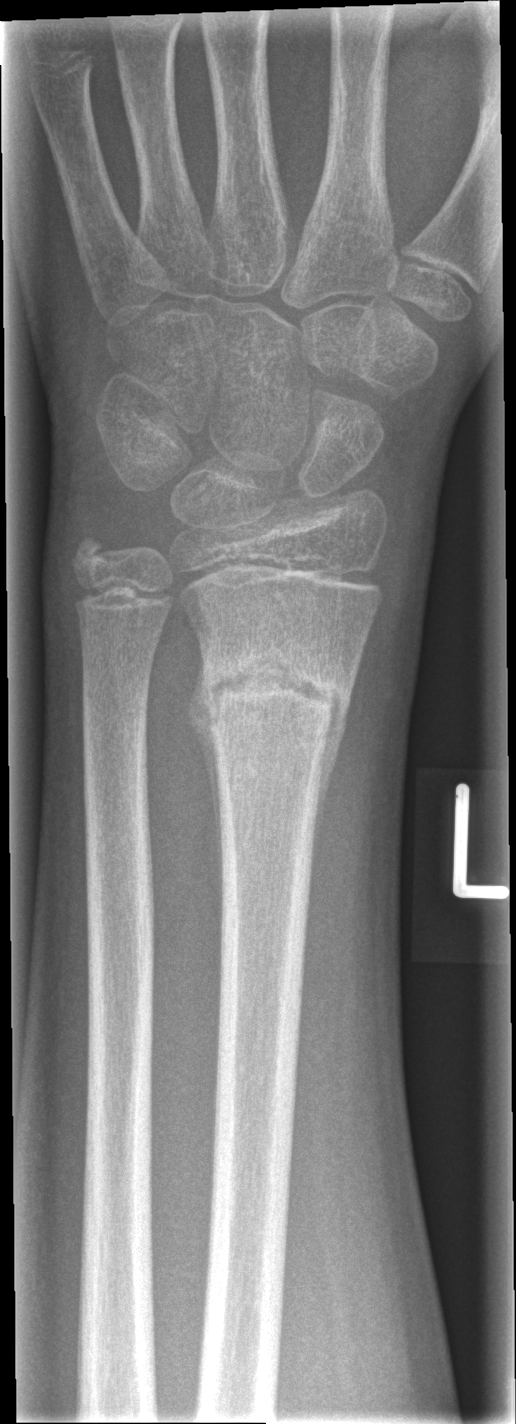

PA projection, left pediatric wrist radiograph, pediatric patient (boy, age 13), follow-up study, image 74.3 mm wide, image size 516x1424
  fracture: 2 @ [194, 636, 356, 739] [68, 514, 130, 587]
  periostealreaction: 2 @ [188, 648, 226, 919] [309, 684, 353, 906]